Lat; wrist X-ray; cast in situ; image width 82.7 mm; 574x920
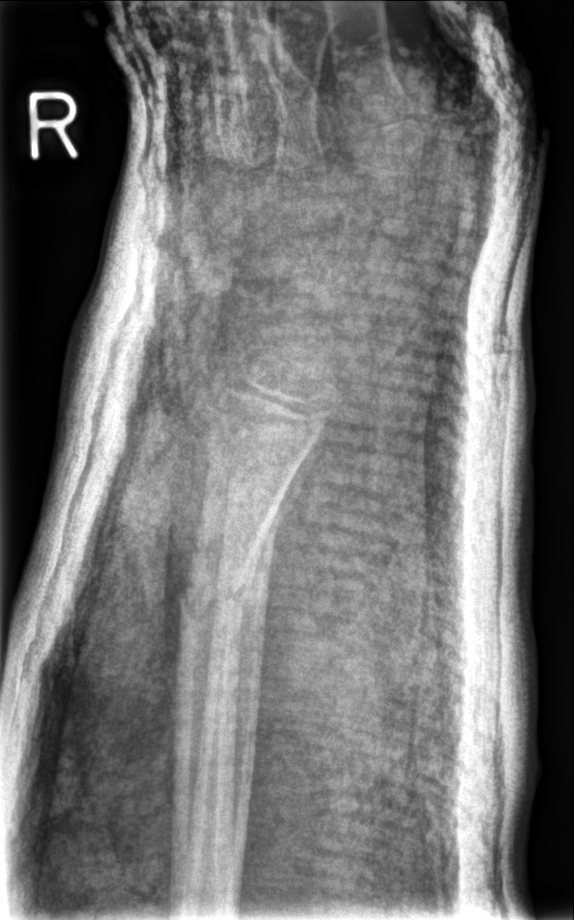
FINDINGS — Fracture classified AO/OTA 23-M/3.1. Two Fx at (170, 549, 263, 641) (216, 488, 300, 554).